Left wrist radiograph · posteroanterior view · 8y F · follow-up study · image 76.5 mm wide · 531 x 836 px — 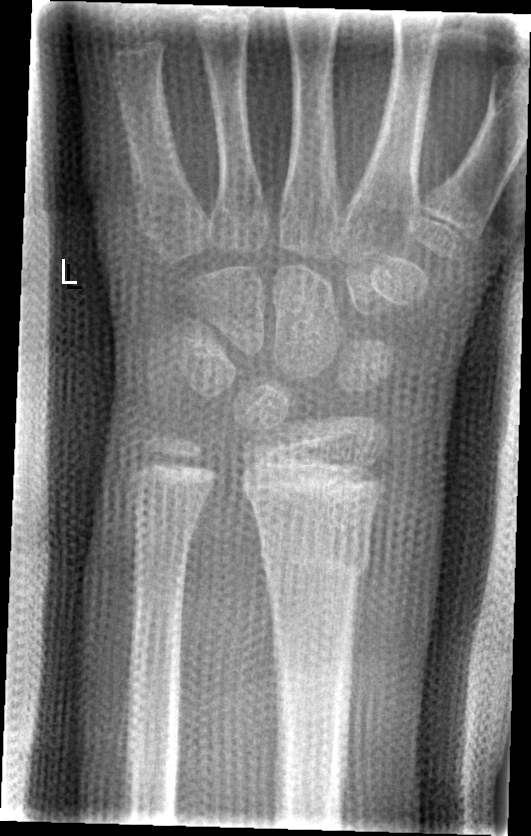

Findings: Fracture: (left=255, top=522, right=374, bottom=597).